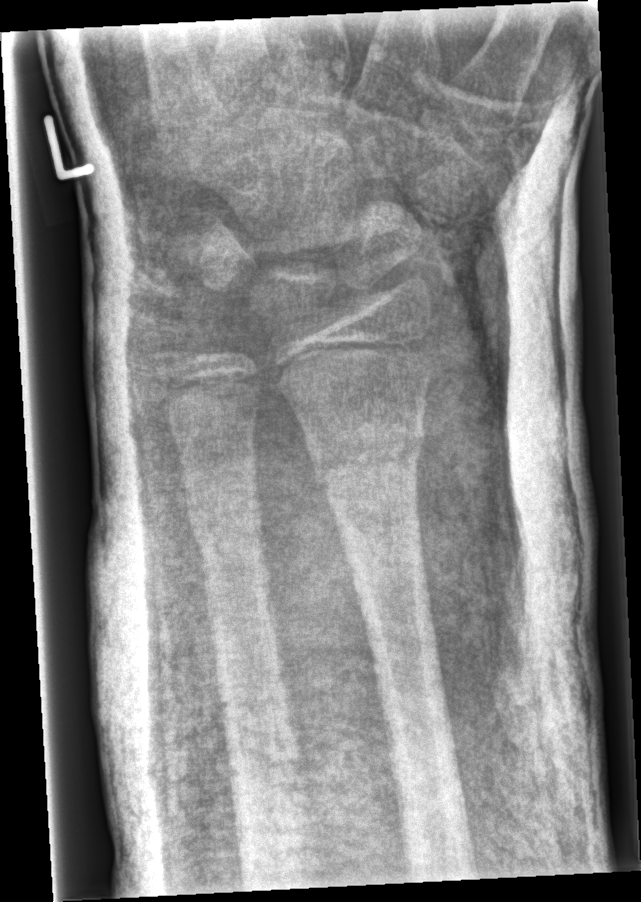 AP | Lt plain radiograph of the wrist | girl, 9.7 yo | imaged through cast | 641 by 902 pixels:
FINDINGS — AO/OTA classification: 23r-M/3.1; 23u-M/2.1. Fx — <307,412>-<427,502>.